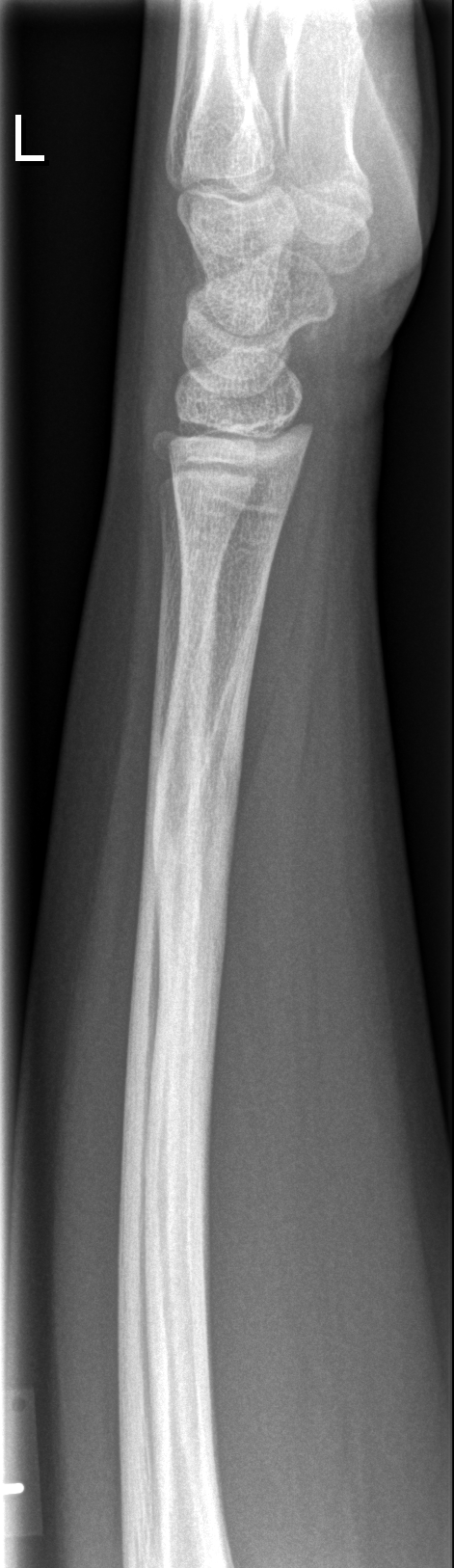

Lateral projection; left wrist radiograph; pediatric patient (male, age 11.5):
  # coordinates are [x1, y1, x2, y2] in image pixels
  fracture: 146 692 238 1077